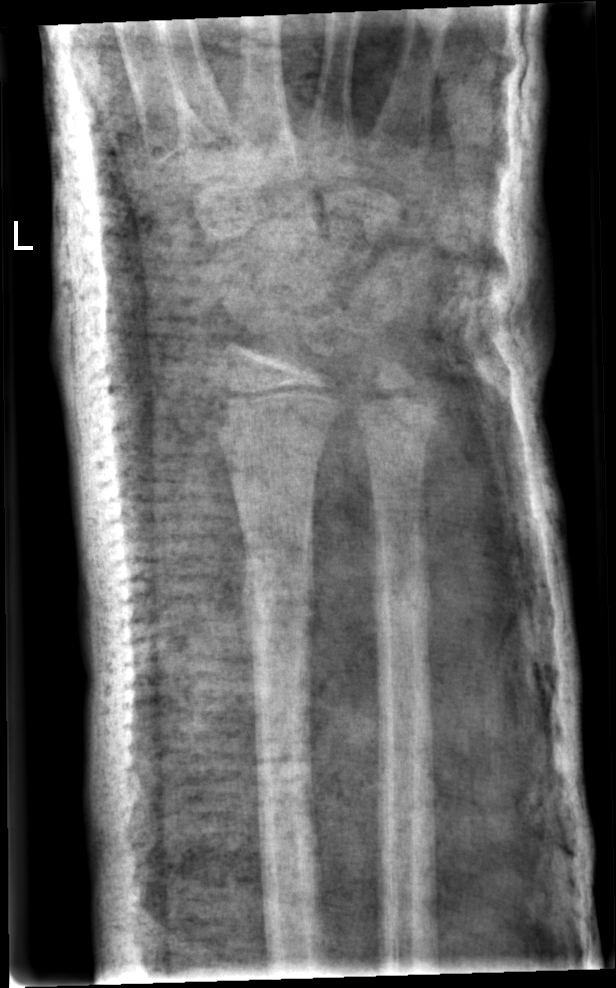
PA view | Lt wrist radiograph | cast present | image width 88.7 mm | 616x988 —
(coordinates are [x1, y1, x2, y2] in image pixels)
Q: What is the AO/OTA classification?
A: AO code 23r-M/3.1; 23u-M/2.1
Q: Locate any fractures.
A: Two Fx at [x1=236, y1=563, x2=319, y2=633]; [x1=366, y1=568, x2=436, y2=633]